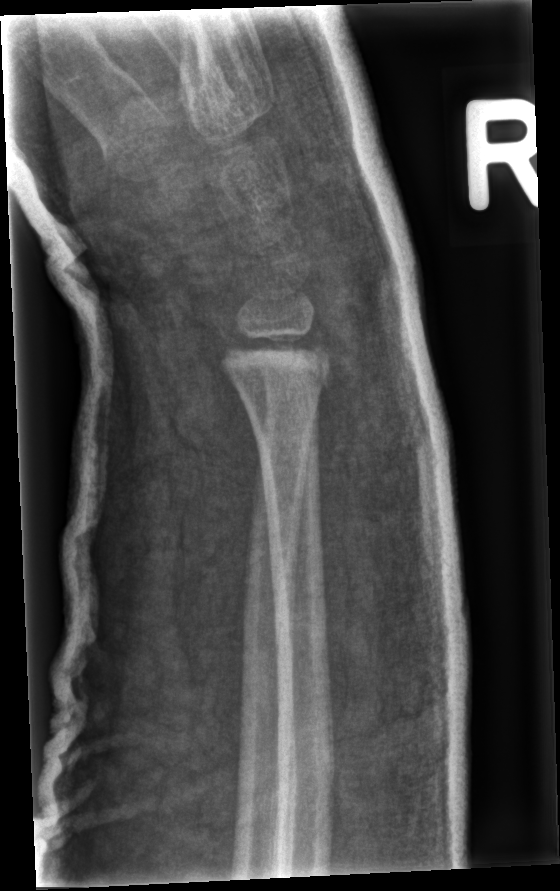

Lateral; right wrist plain film; 560 by 891 pixels.
AO/OTA classification: 23r-E/2.1.
Bone fracture identified at bbox(214, 323, 334, 410).